Rt plain radiograph of the wrist · lateral projection · 11.8y F · 394 x 774 px:

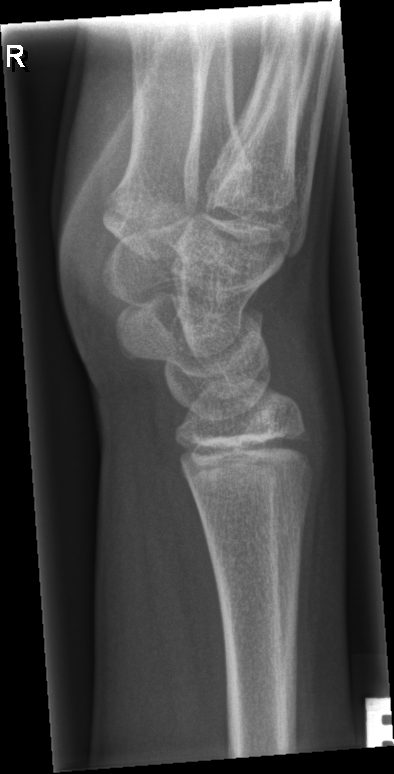 FINDINGS — No Fx annotated.